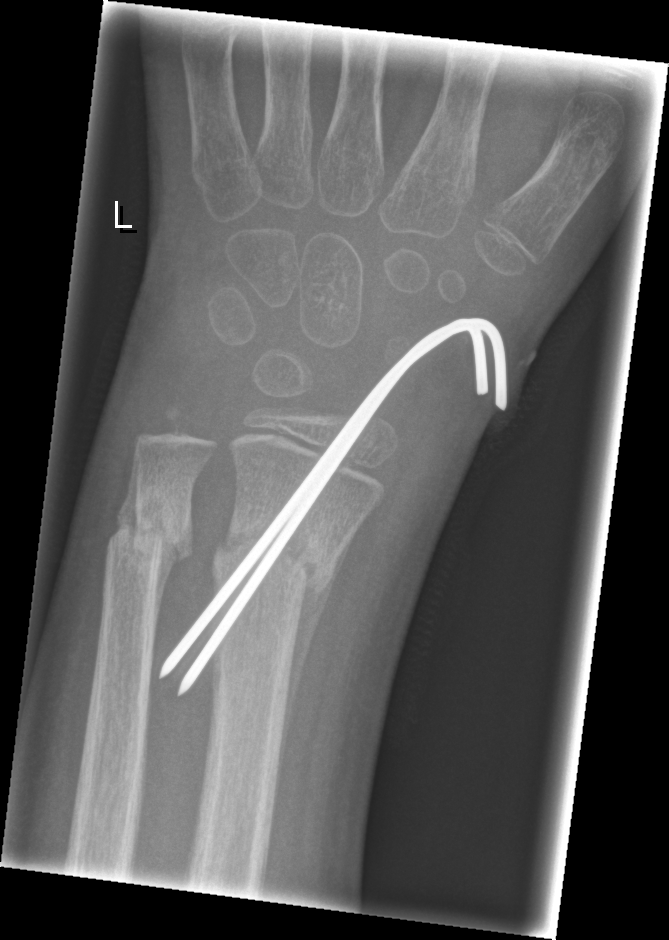

Lt pediatric wrist radiograph · PA/AP projection.
{"fracture": "2 @ [x1=209, y1=521, x2=335, y2=609] [x1=99, y1=493, x2=197, y2=575]", "periostealreaction": "2 @ [x1=277, y1=555, x2=343, y2=777], [x1=119, y1=456, x2=142, y2=532]", "osteopenia": "present", "metal": "[x1=161, y1=320, x2=506, y2=694]"}